Frontal projection, left wrist plain radiograph of the wrist, 514 x 764 px

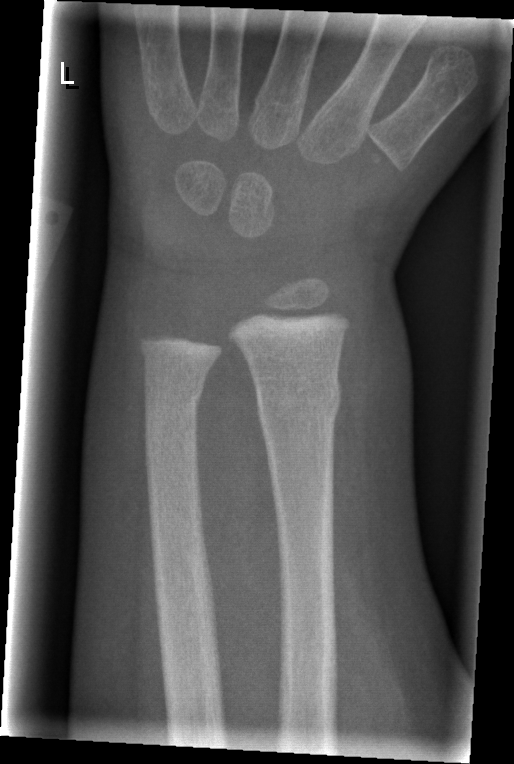

Boxes as x1,y1,x2,y2 (top-left / bottom-right, pixel units).
AO code 23-M/2.1.
Two fractures at bbox(253, 374, 342, 430) bbox(138, 369, 212, 428).